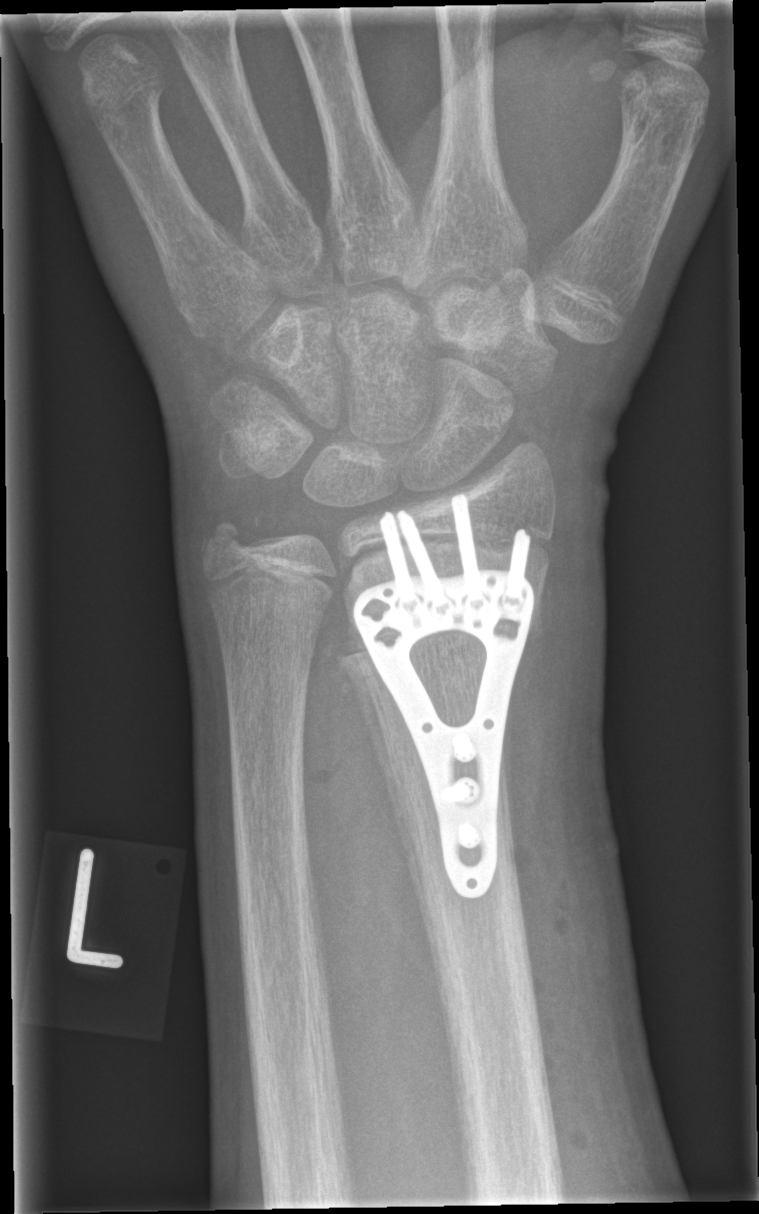 Left pediatric wrist radiograph, AP view, pediatric patient (boy, age 16.7), follow-up study, image size 759x1214
(coordinates are [x1, y1, x2, y2] in image pixels)
Fx: (left=196, top=510, right=264, bottom=573)
hardware: (left=355, top=569, right=534, bottom=899)